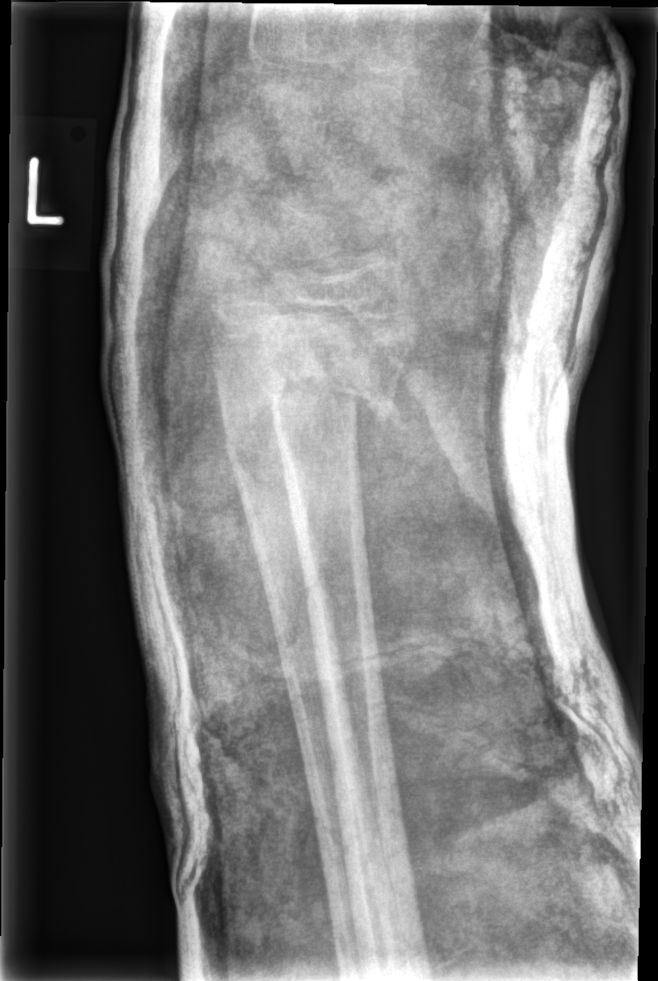
Lat view; L wrist XR; age 8.7 y, male; follow-up
(pixel coordinates, top-left origin, xyxy)
AO classification = 23-M/3.1
Fx = (253, 330, 405, 440); (217, 369, 299, 462)